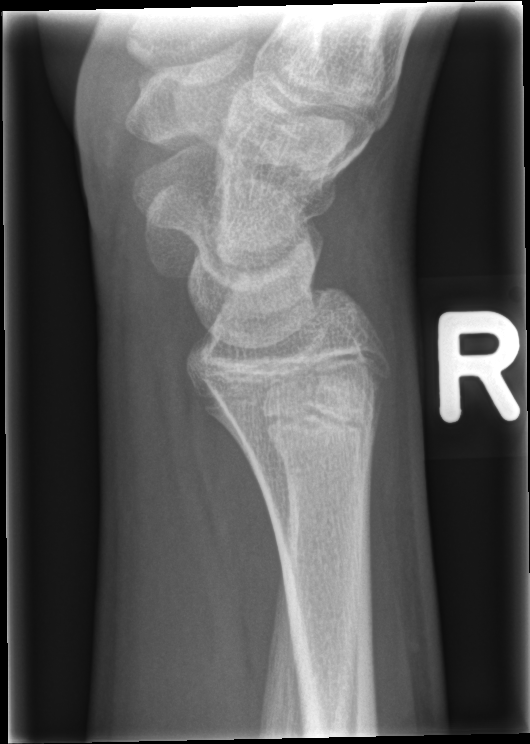
Lat view, Rt pediatric wrist radiograph —
No fracture bounding box.